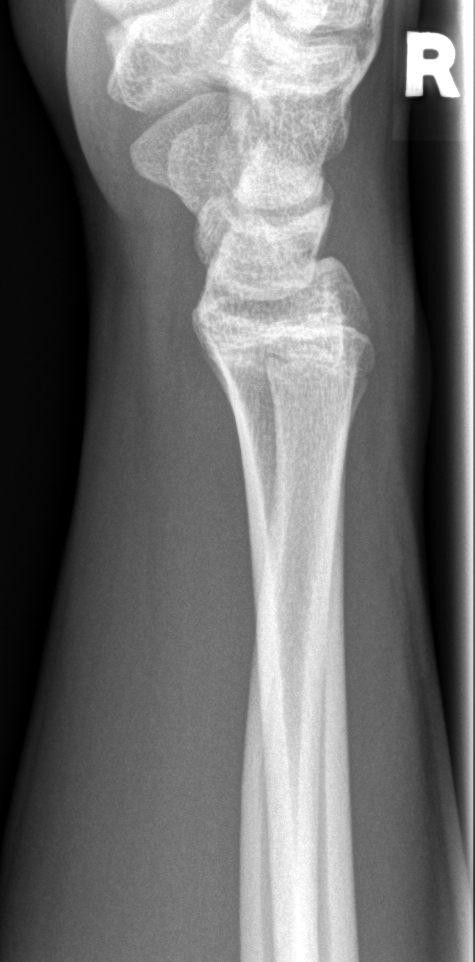 Right wrist plain film · lateral view · diagnosis uncertain · 475 by 962 pixels.
FINDINGS: No fracture annotation.